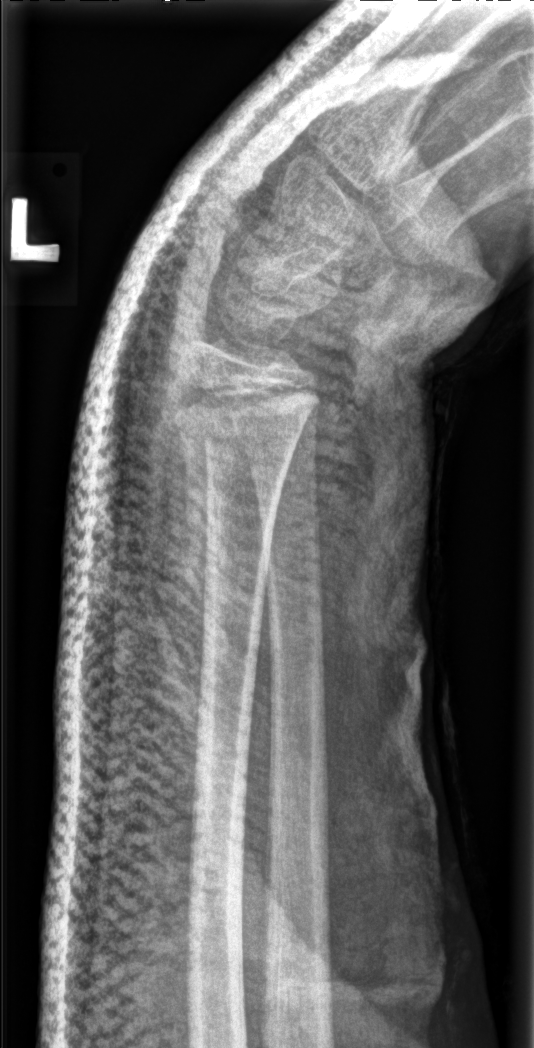
Lt wrist radiograph · lateral view.
Fracture: bbox(161, 376, 321, 468).